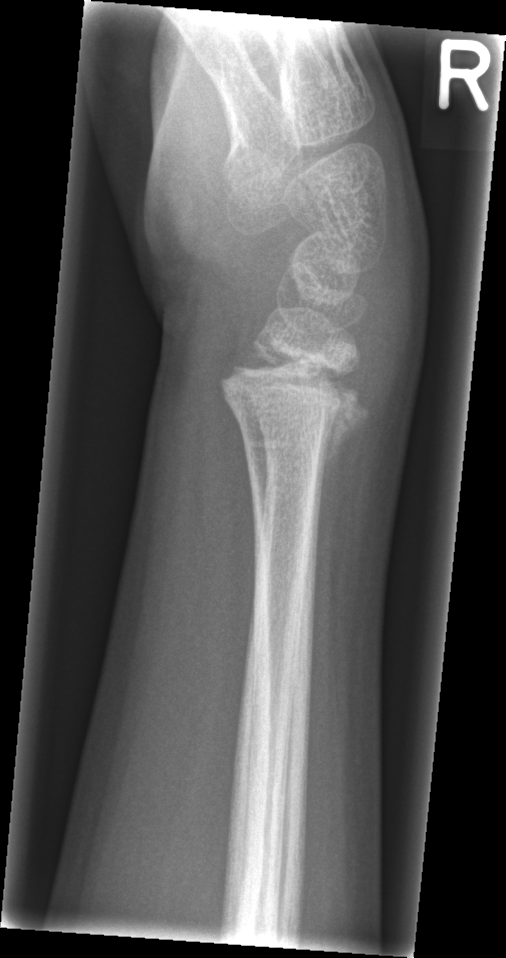 Right wrist plain film · subsequent exam · detector: Siemens:
Osteopenia: present
Fracture: 1 @ 214,350,376,482
AO code: 23r-E/2.1